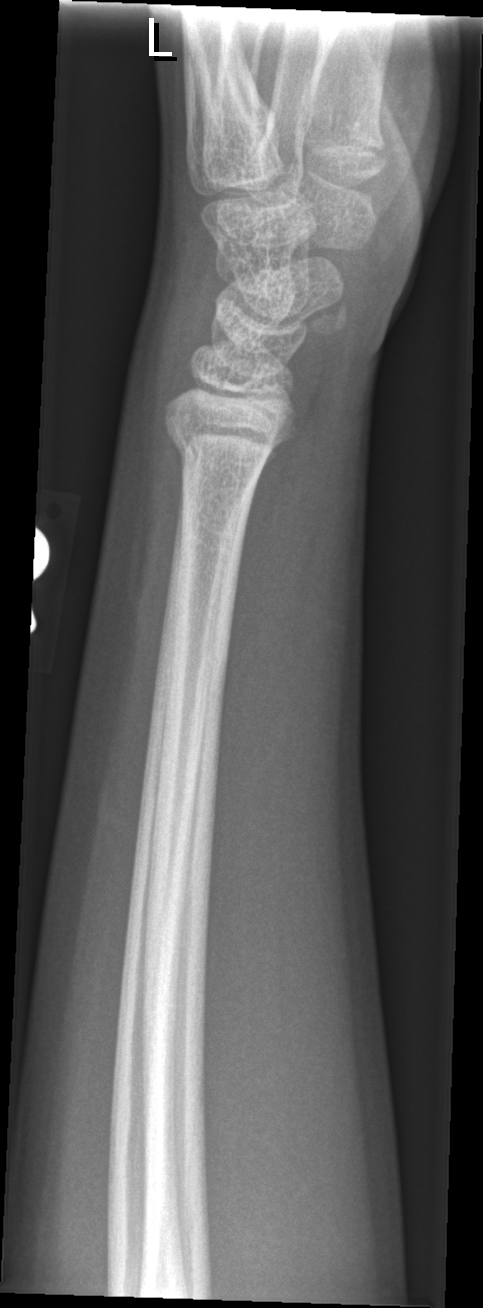
Left wrist radiograph · lat view · 8.2y F —
Bone fracture: (left=158, top=410, right=301, bottom=477)
Pronator quadratus fat-pad sign: 1 @ (left=224, top=397, right=310, bottom=664)